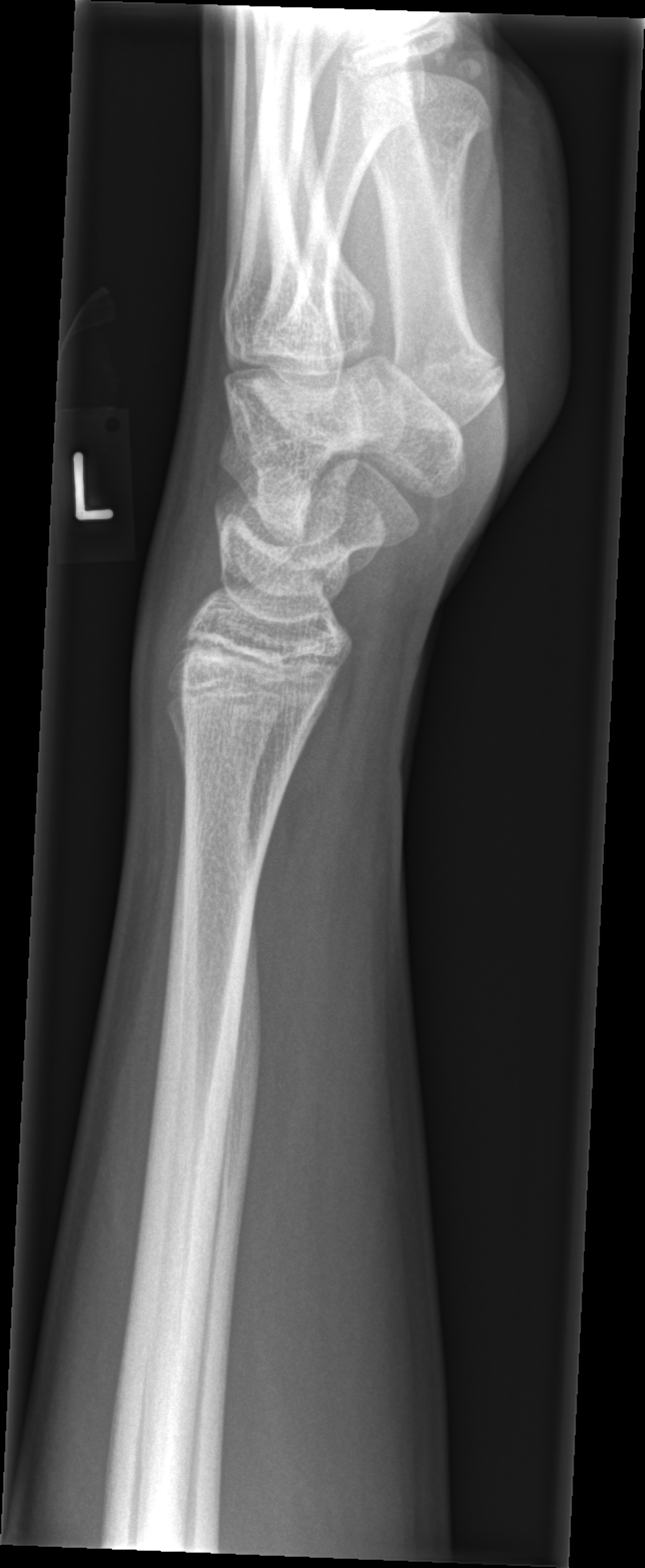

Lat; L pediatric wrist radiograph:
FINDINGS: No Fx annotated.